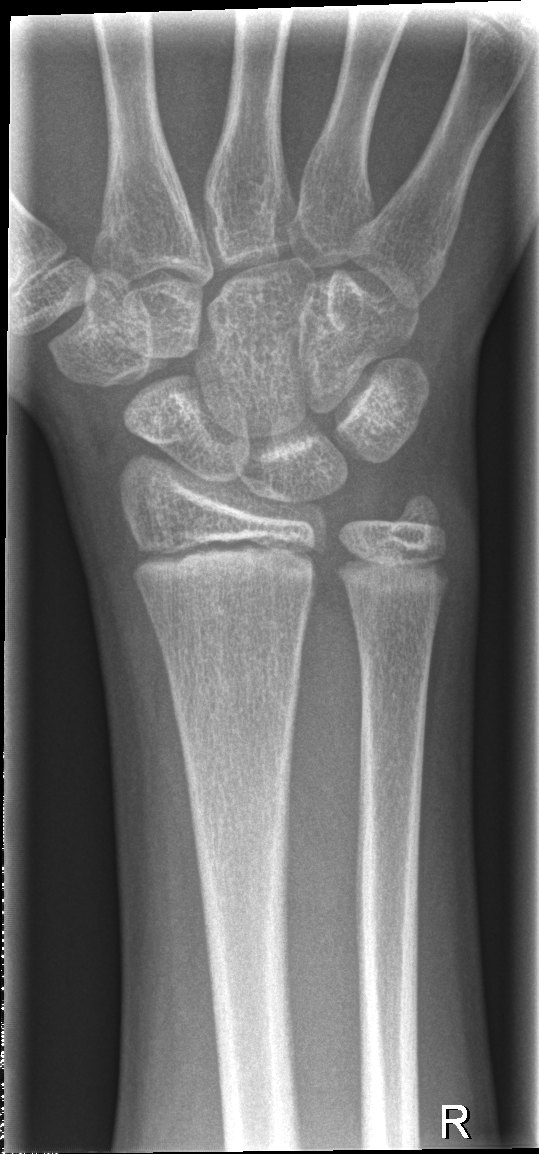

PA/AP; Rt plain radiograph of the wrist; 12.6-year-old boy:
Fx: present but not clearly seen in this view
AO classification: 23r-M/2.1